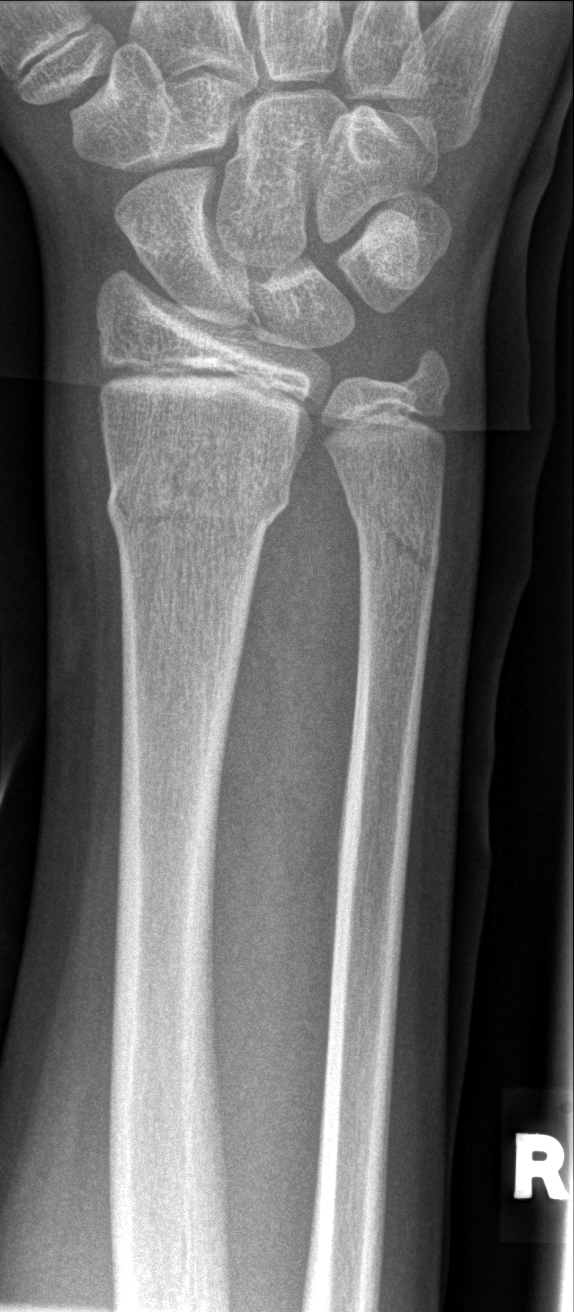
AP projection; right wrist XR; pediatric patient (male, age 13.6); presentation radiograph.
ao: 23-M/3.1
fracture: 2 @ (left=103, top=447, right=294, bottom=544), (left=347, top=492, right=443, bottom=588)